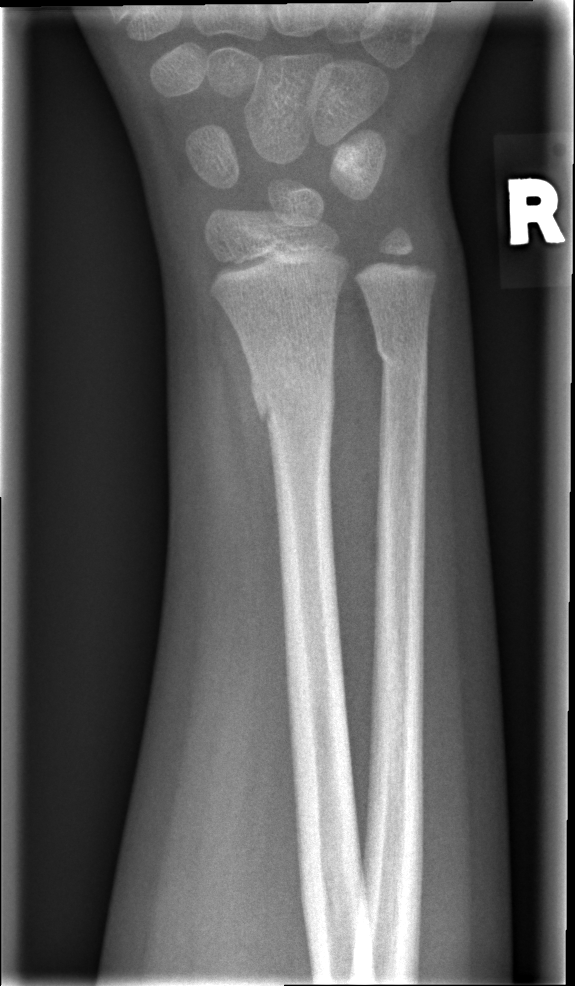 AP view, right wrist XR, 575x986
{
  "_coords": "bounding boxes in image-pixel xyxy",
  "fracture": "245 365 339 434\n  371 327 432 381",
  "ao": "23-M/2.1"
}